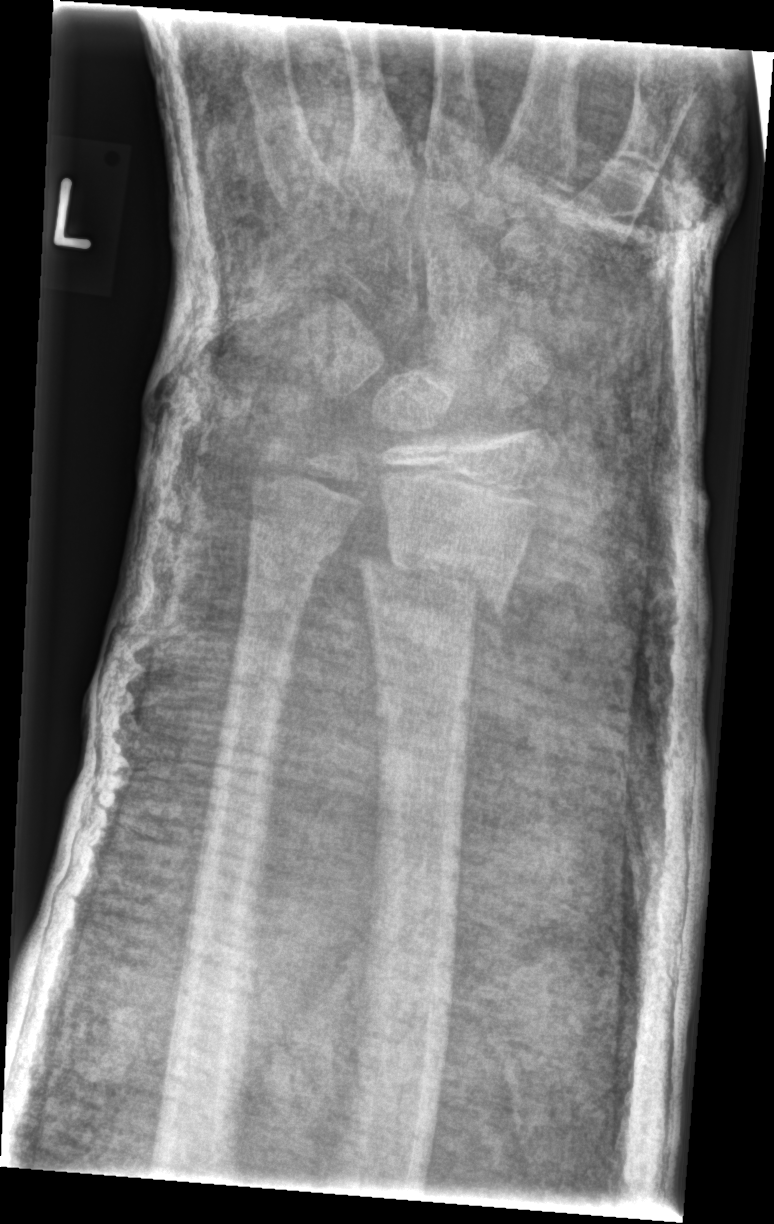 Left wrist plain film | posteroanterior | pediatric patient (male, age 9.8).
Fracture classified AO/OTA 23r-M/3.1; 23u-M/2.1.
Fracture: bbox(354, 539, 517, 625), bbox(245, 517, 344, 566).